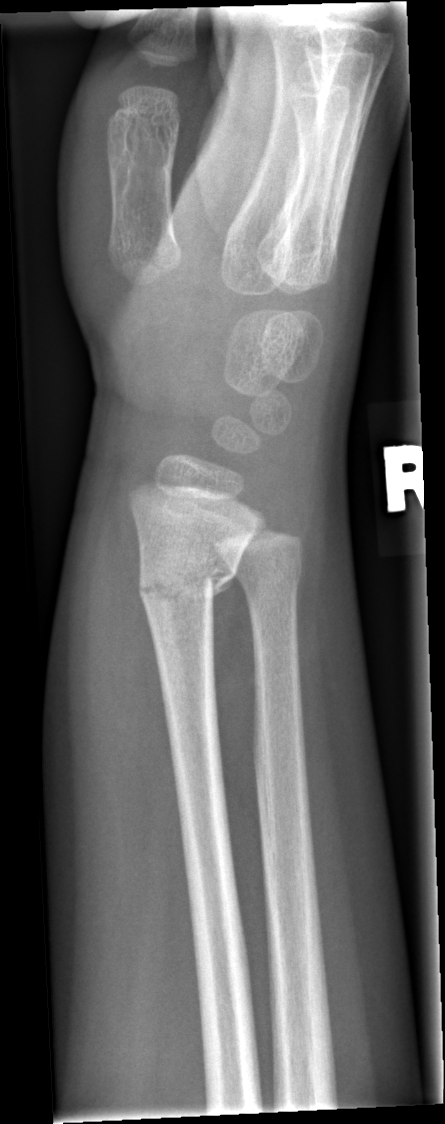

R wrist radiograph, lat view, age 4.2 y, male, presentation radiograph:
Bone fractures — (132, 537, 241, 622), (224, 550, 307, 599).
AO/OTA classification: 23r-M/3.1; 23u-M/2.1.